PA/AP · left wrist plain film · age 4.7 y, girl —

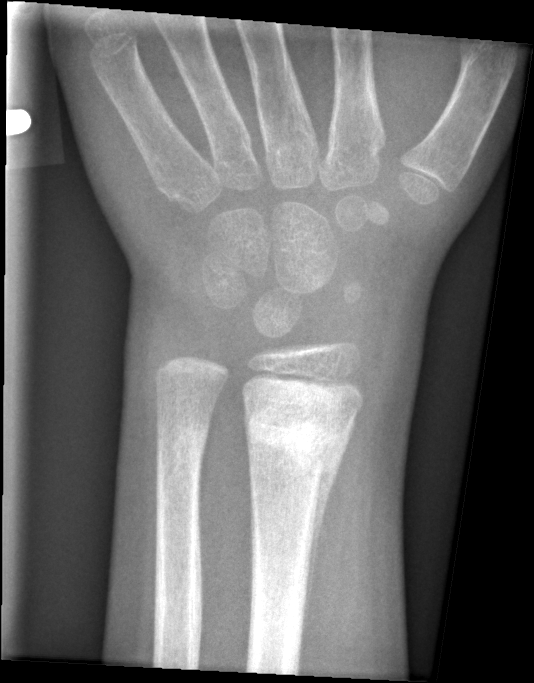

Findings: (coordinates are [x1, y1, x2, y2] in image pixels) One periosteal thickening at <302,435>-<348,633>. Osteopenic. AO/OTA classification: 23-M/2.1. Bone fracture: <243,390>-<352,495>; <153,420>-<213,478>.